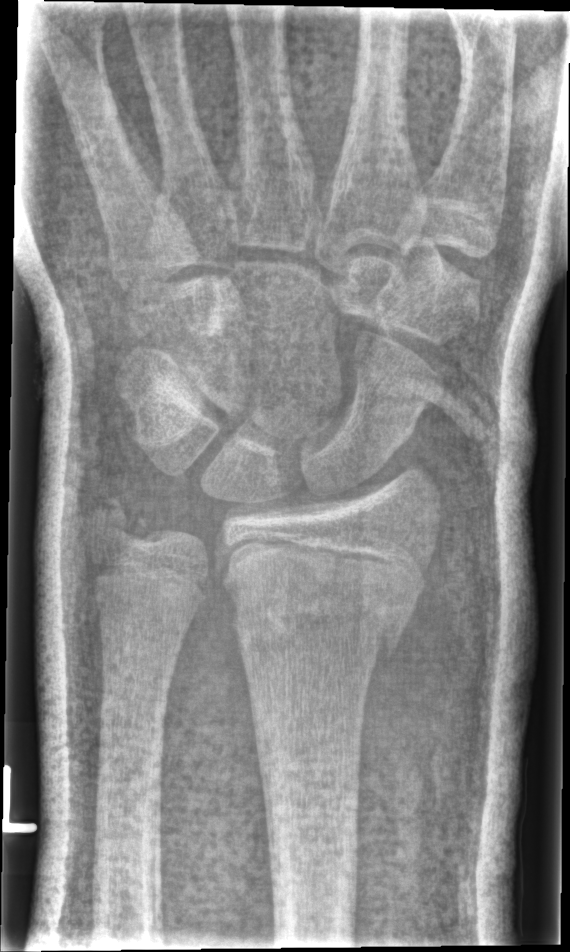

PA/AP view; left plain radiograph of the wrist; 14.4y M; imaged through cast; image width 82.1 mm
Findings: Bone fractures — [226, 555, 416, 661] [93, 496, 154, 546]. AO/OTA classification: 23r-M/3.1; 23u-E/7.